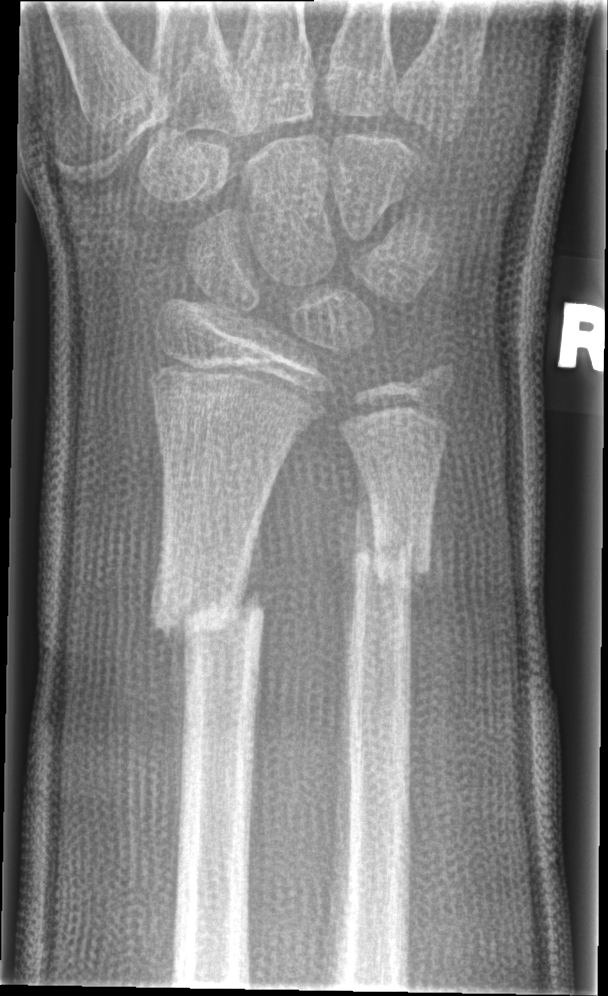 Right wrist plain radiograph of the wrist · PA · cast in situ —
AO/OTA classification: 23-M/3.1. Fracture identified at <145,548>-<270,661>; <344,523>-<435,596>.